Posteroanterior view; R pediatric wrist radiograph; 498 by 968 pixels

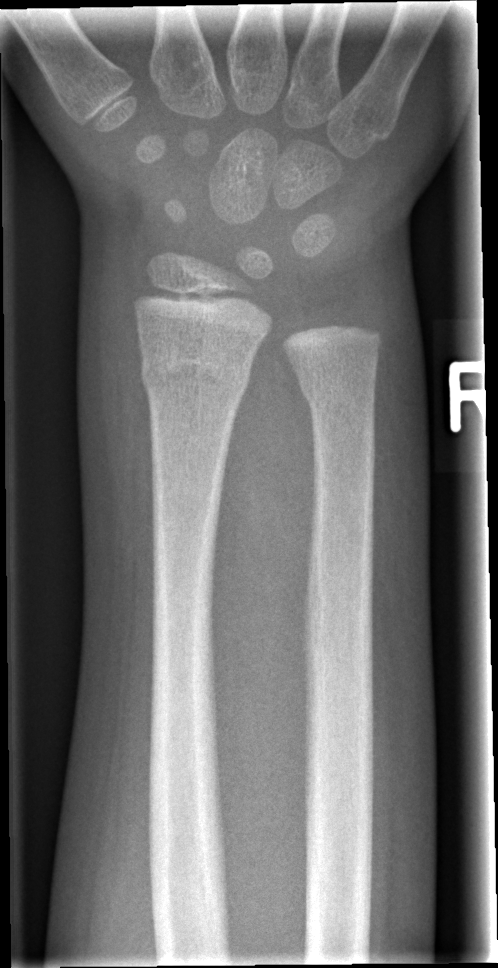

Q: Any fracture seen?
A: Fx: [136, 343, 258, 407]; [296, 377, 379, 423]